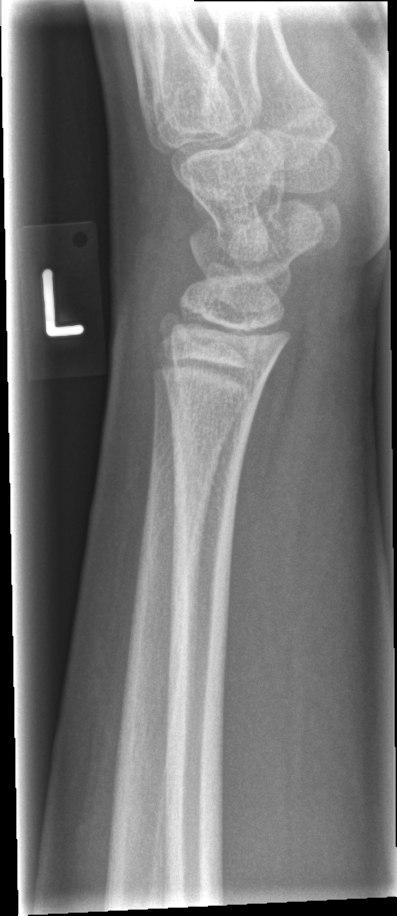 Lateral view, L wrist plain film
No fracture annotation.